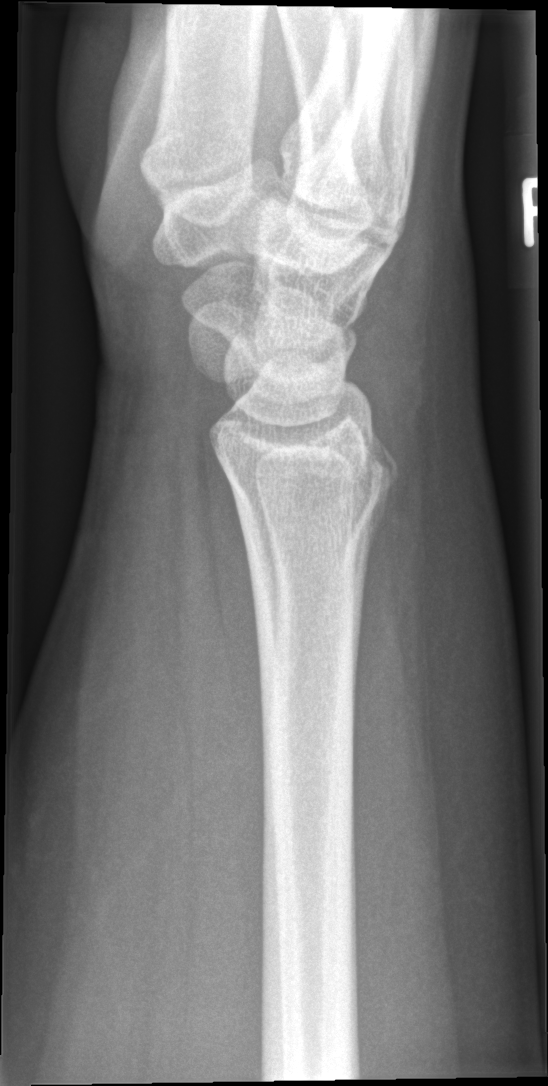 Right wrist plain radiograph of the wrist · lateral · age 14.7 y, girl.
FINDINGS — (boxes as x1,y1,x2,y2 (top-left / bottom-right, pixel units)) AO/OTA classification: 23r-M/2.1. Fx: [x1=232, y1=438, x2=406, y2=560].